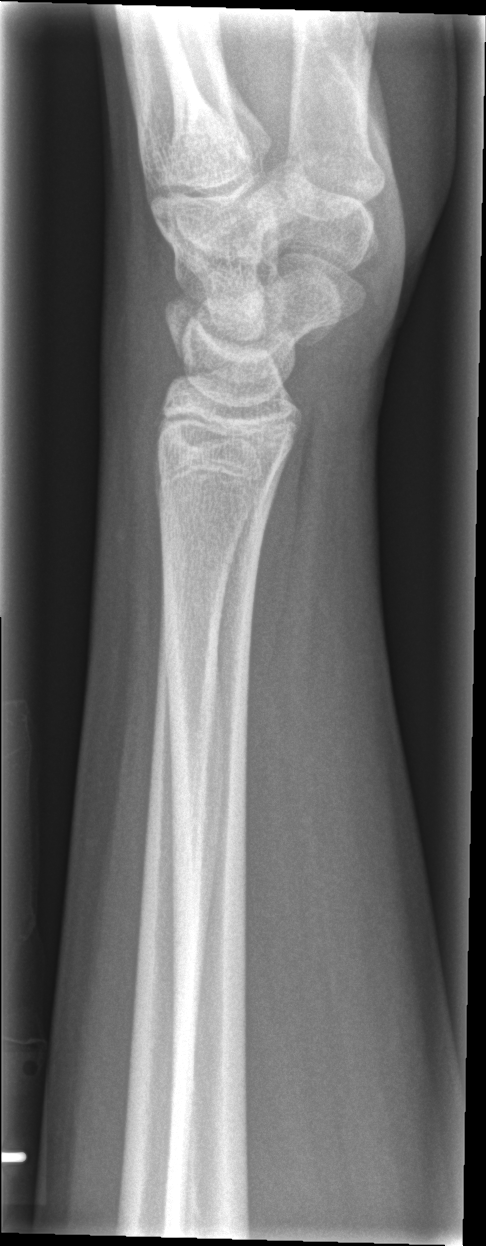
Lt plain radiograph of the wrist · lateral view · age 13 y, female · Siemens
FINDINGS: No fracture annotation.